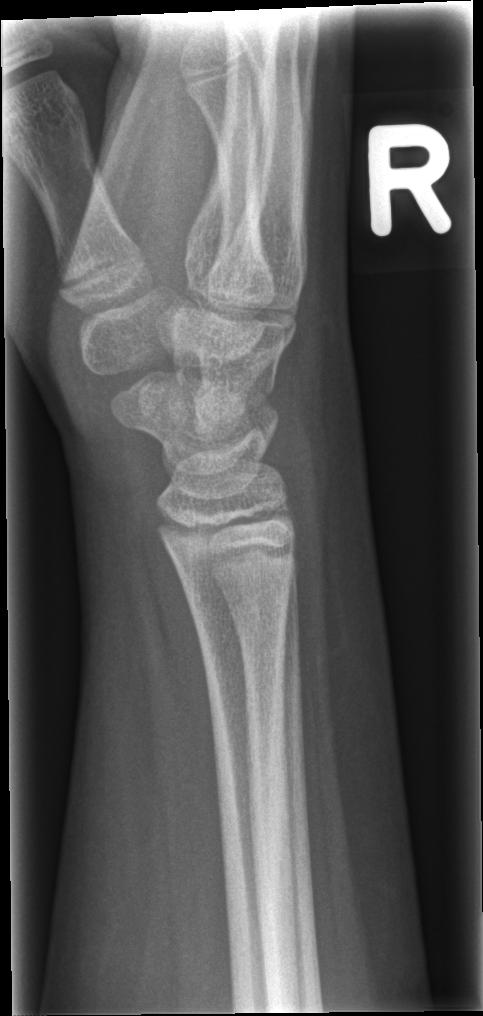 Lat; right wrist radiograph; girl, 10.4 yo; image width 69.6 mm
Fx = none labeled